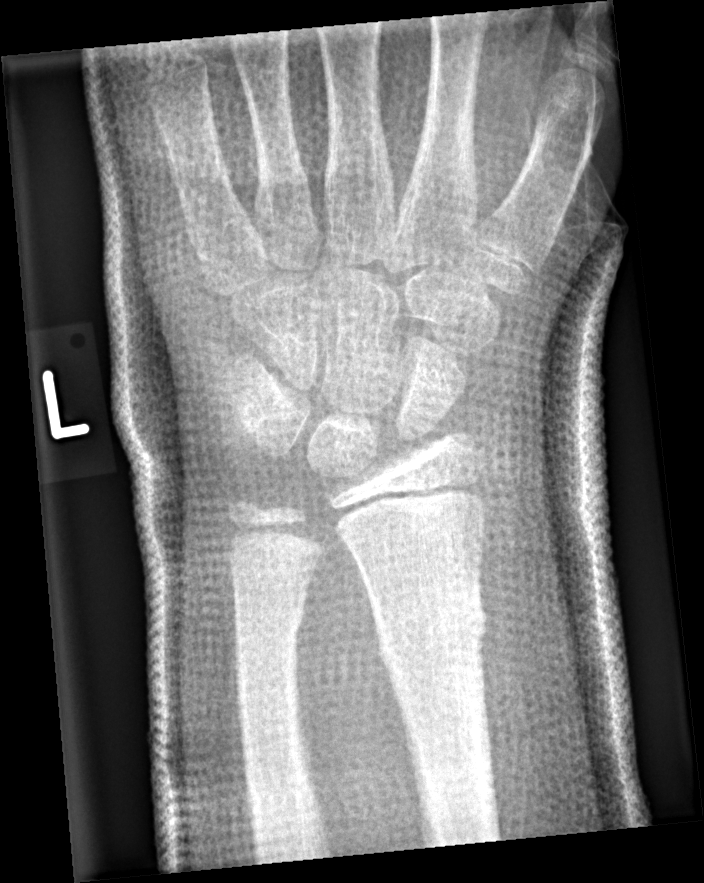
PA view, L wrist radiograph, female, 8.8 yo, image size 704x883:
Q: Any fracture seen?
A: Fx identified at 370,587,492,672
  229,591,309,656